L wrist radiograph | AP projection | in cast | 645 x 922 px:

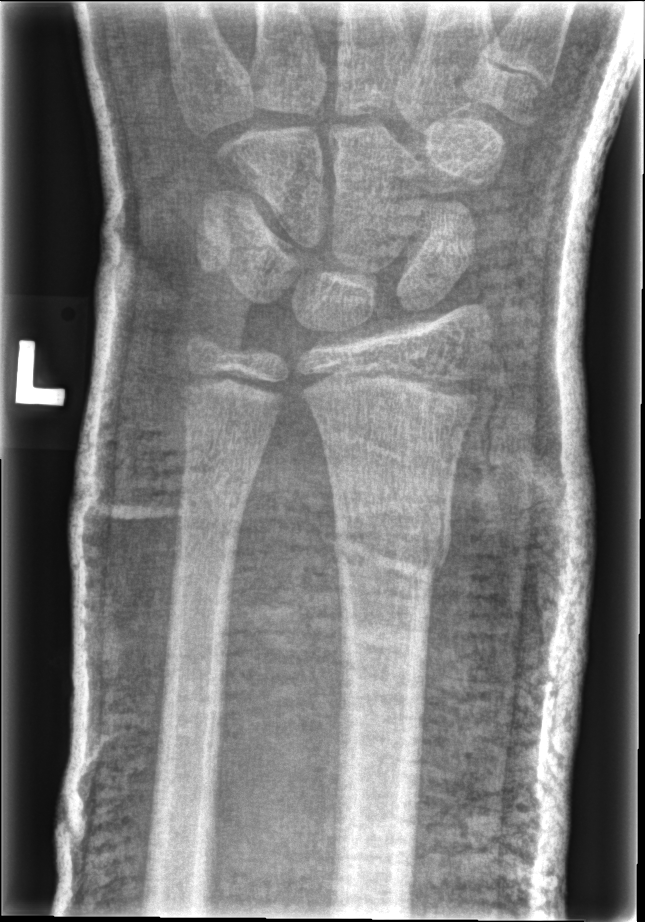 Fracture classified AO/OTA 23r-M/3.1; 23u-M/2.1.
Fx — <328,495>-<454,587>.